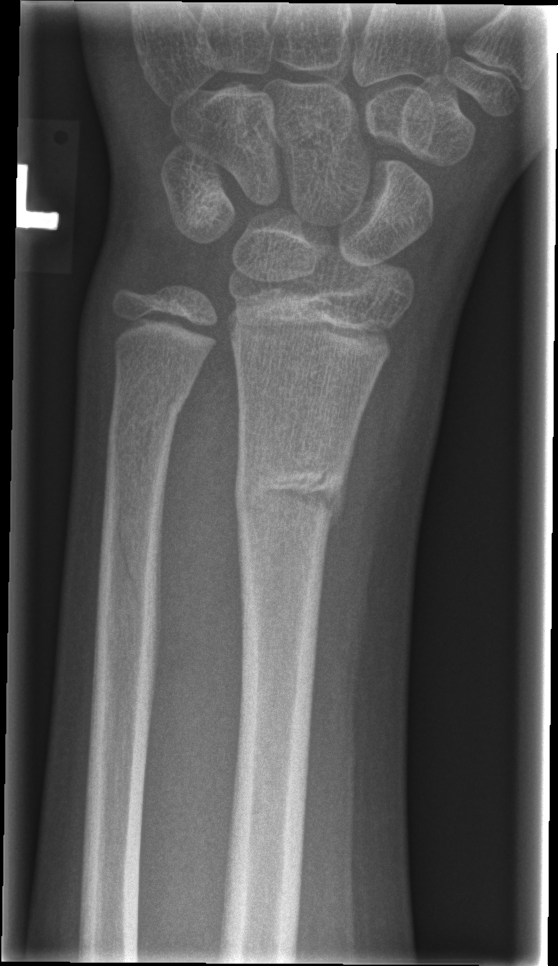
AP | left wrist X-ray | boy, 10.8 yo | image 80.4 mm wide:
* Fracture classified AO/OTA 23r-M/3.1; 23u-M/2.1.
* Two fractures at 229,444,350,539 | 103,380,191,459.